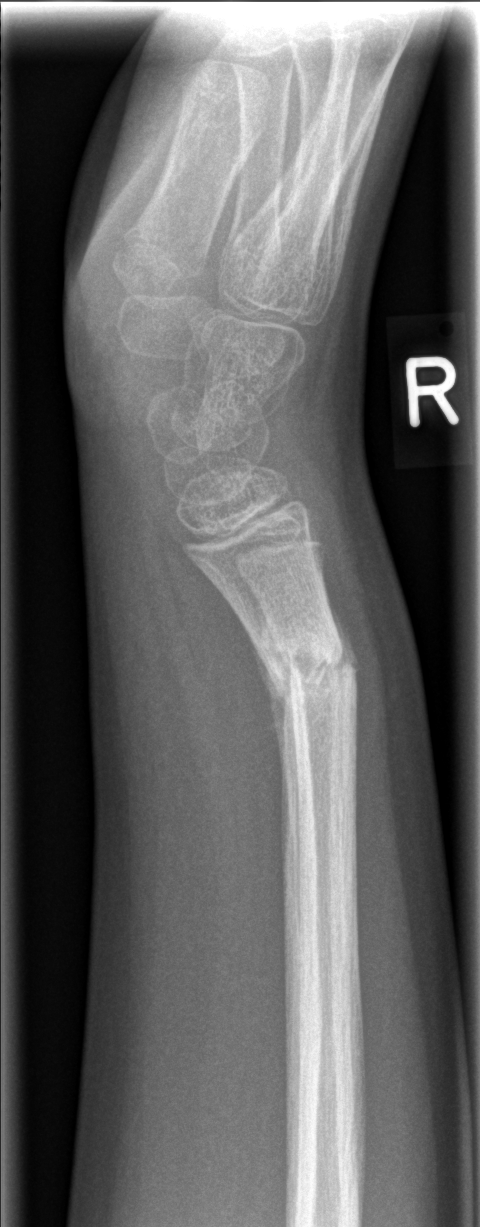 Right wrist plain radiograph of the wrist, lateral view, male, 9.6 yo, follow-up study, 480 x 1227 px.
# coordinates are [x1, y1, x2, y2] in image pixels
osteopenia: present
fracture: [x1=261, y1=630, x2=370, y2=711]
periostealreaction: [x1=246, y1=629, x2=286, y2=787] [x1=327, y1=593, x2=359, y2=666]